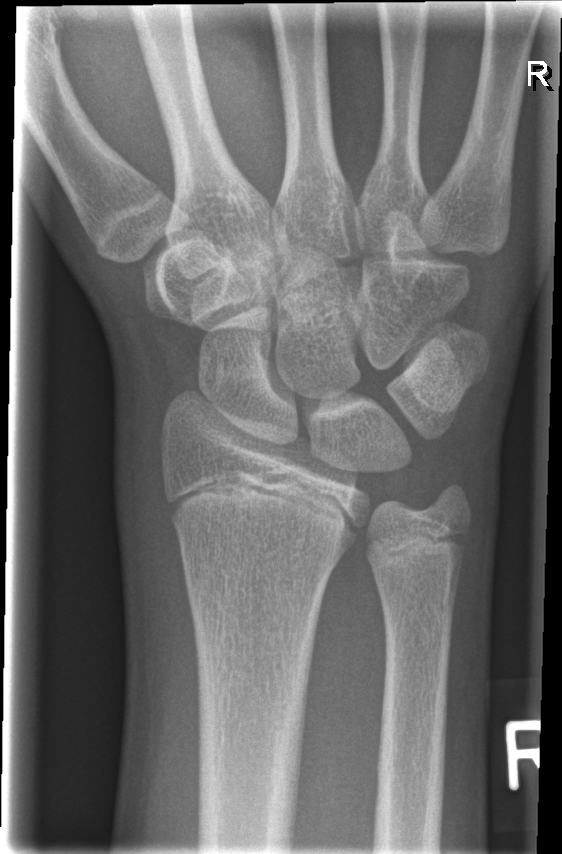

Frontal view; right wrist pediatric wrist radiograph —
• No fracture annotation.